Rt wrist plain film, AP view, pediatric patient (boy, age 10.5), follow-up study, cast present —

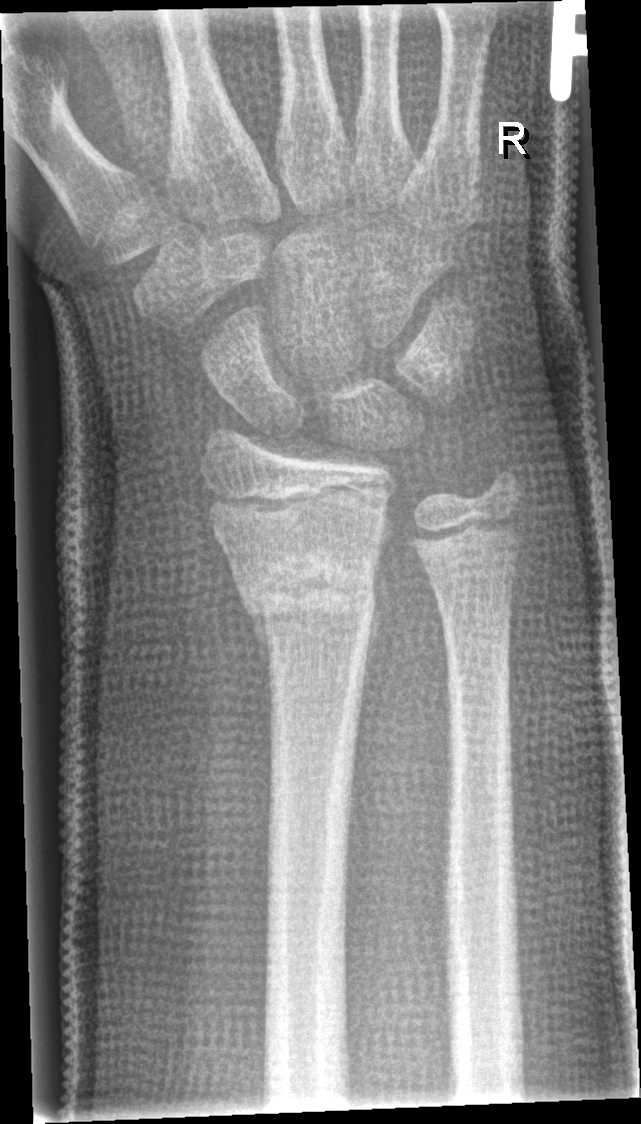

Two periosteal thickening at [362, 524, 386, 705], [250, 609, 274, 710]. Fracture: [239, 542, 383, 648].